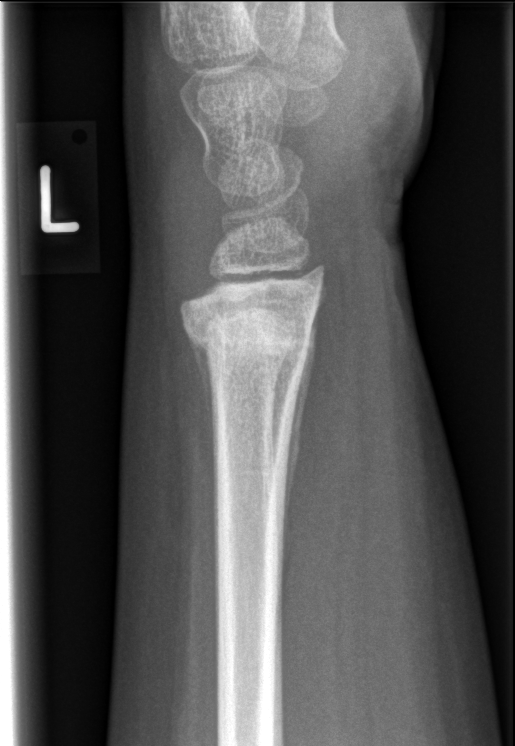 Left wrist radiograph, lateral projection —
FINDINGS: (boxes as x1,y1,x2,y2 (top-left / bottom-right, pixel units)) Bone fracture identified at <182,303>-<316,378>. Fracture classified AO/OTA 23r-M/3.1. Two periosteal new bone at <284,326>-<316,518>, <195,342>-<216,479>.